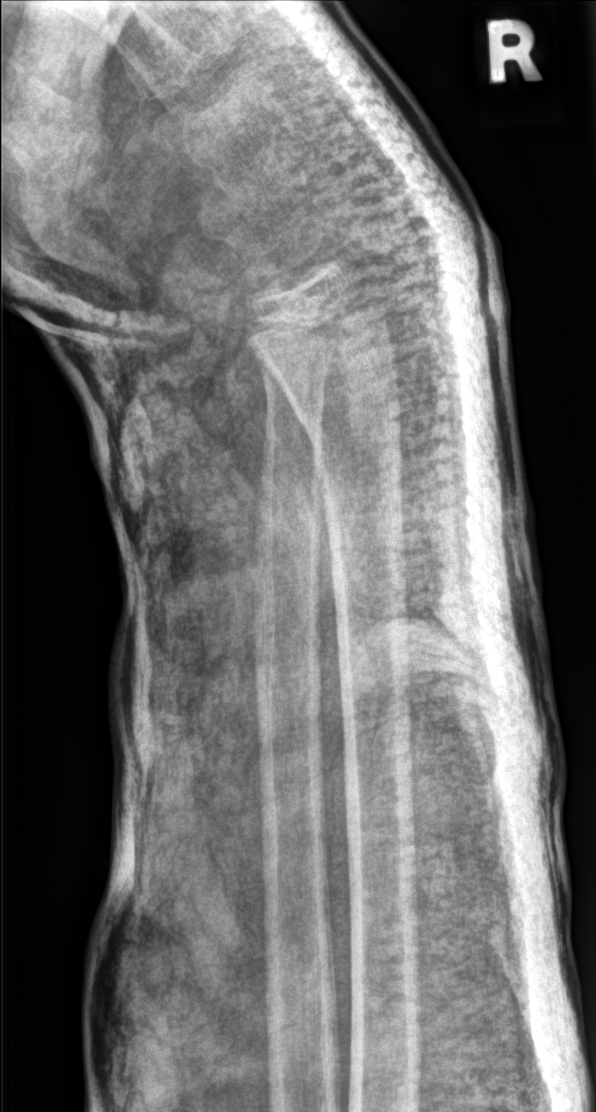 Right wrist plain radiograph of the wrist; lateral view; cast present —
Bounding boxes in image-pixel xyxy.
AO code 23r-M/3.1.
Fracture identified at [x1=286, y1=362, x2=407, y2=447].